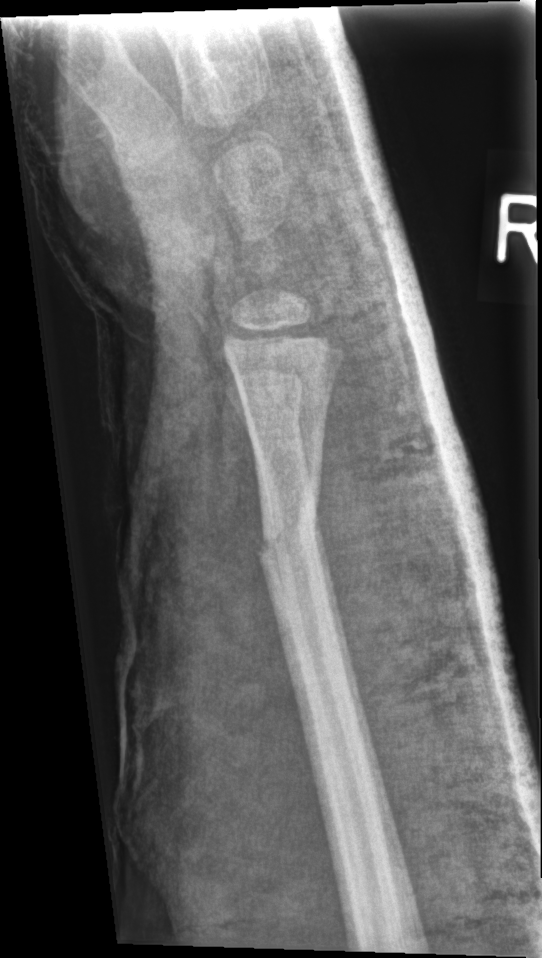
Lateral | Rt wrist XR | cast present | 78.0 mm image width —
Bone fracture: bbox(249, 499, 329, 570); bbox(233, 389, 307, 440). AO/OTA classification: 23r-M/3.1; 23u-M/2.1.